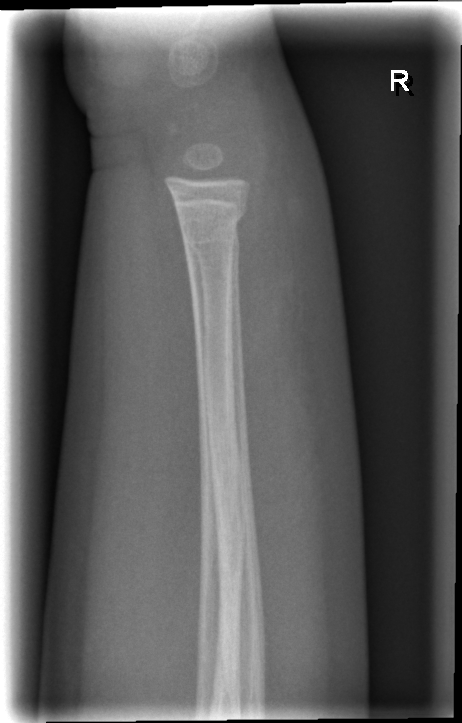

Right wrist pediatric wrist radiograph | lat | presentation radiograph | acquired on Siemens.
(bounding boxes in image-pixel xyxy)
Fracture = <177,205>-<250,250>; <181,228>-<245,264>
AO code = 23-M/2.1